R wrist plain film; PA projection; female, 1.3 yo: 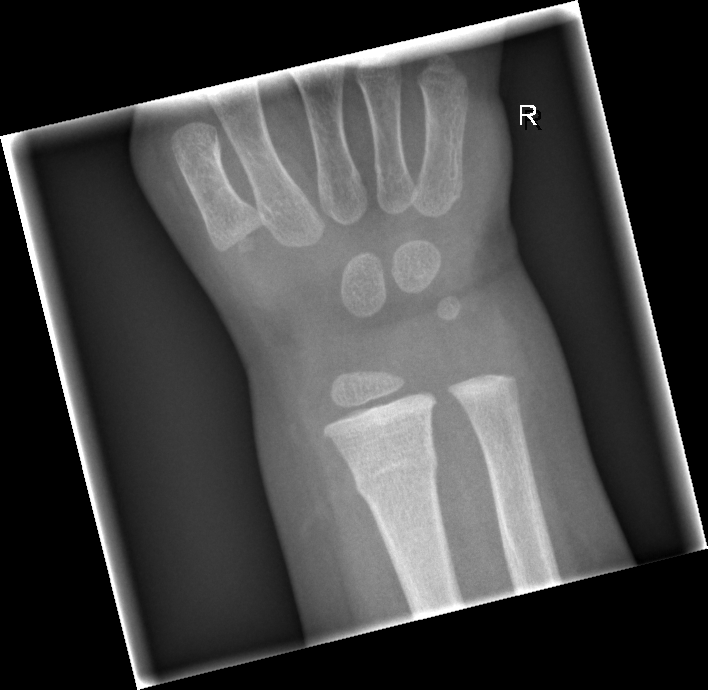
AO code 23r-M/2.1. Fx: 350 444 443 501.